Posteroanterior, L wrist radiograph.

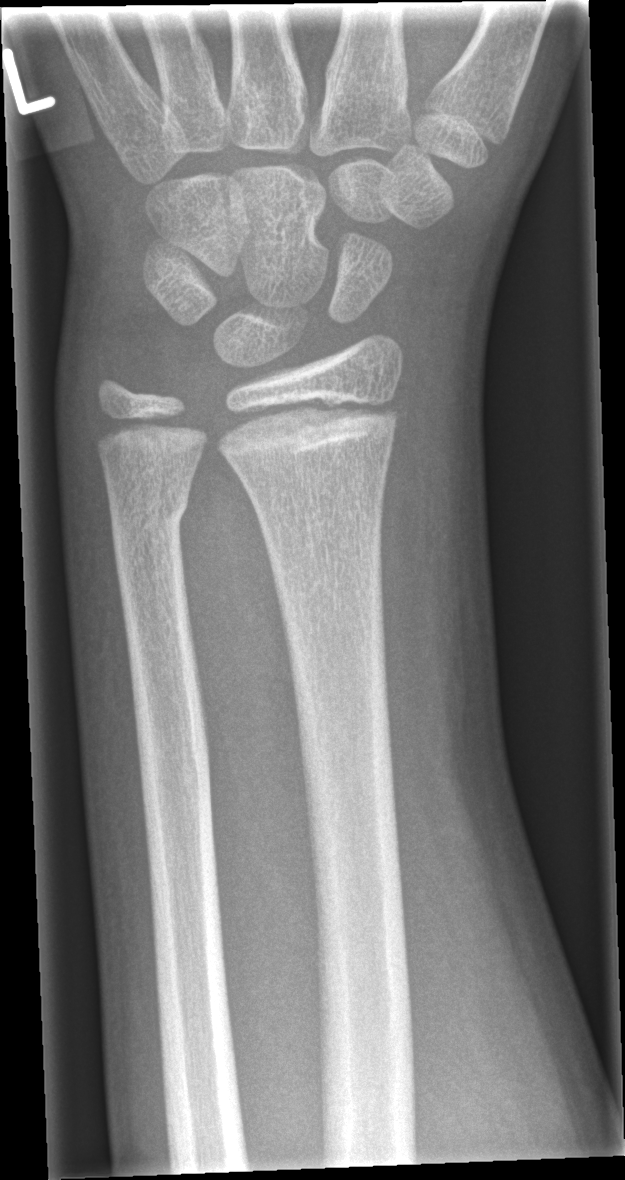 * AO code 23r-E/2.1; 23u-M/2.1.
* Bone fracture: 212 395 399 456; 108 487 193 560.